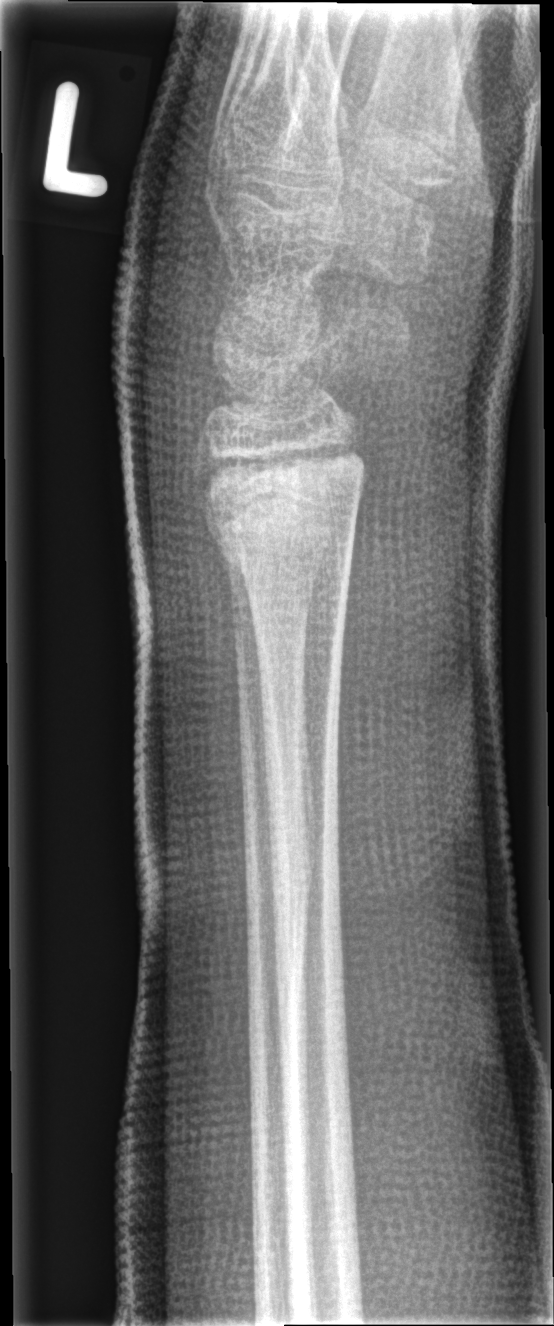

L wrist XR · lateral projection · 13.2y M · 79.8 mm image width · 554 by 1326 pixels
(boxes as x1,y1,x2,y2 (top-left / bottom-right, pixel units))
Bone fracture: 1 @ [x1=196, y1=465, x2=365, y2=575]